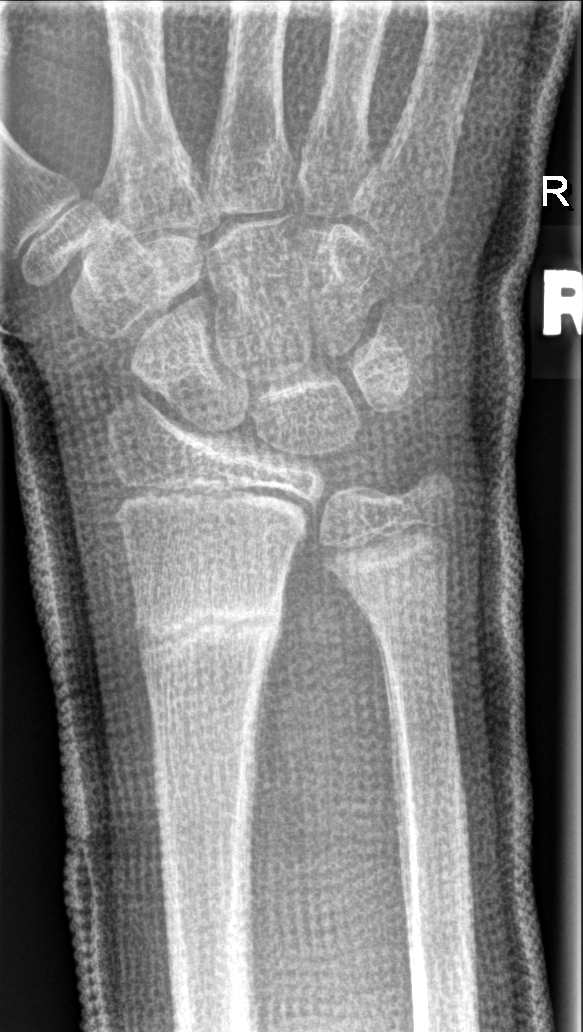

Frontal · right pediatric wrist radiograph:
FINDINGS — Fx — (133, 583, 285, 679); (355, 554, 452, 639).